Lateral; right wrist XR; age 13.6 y, male —
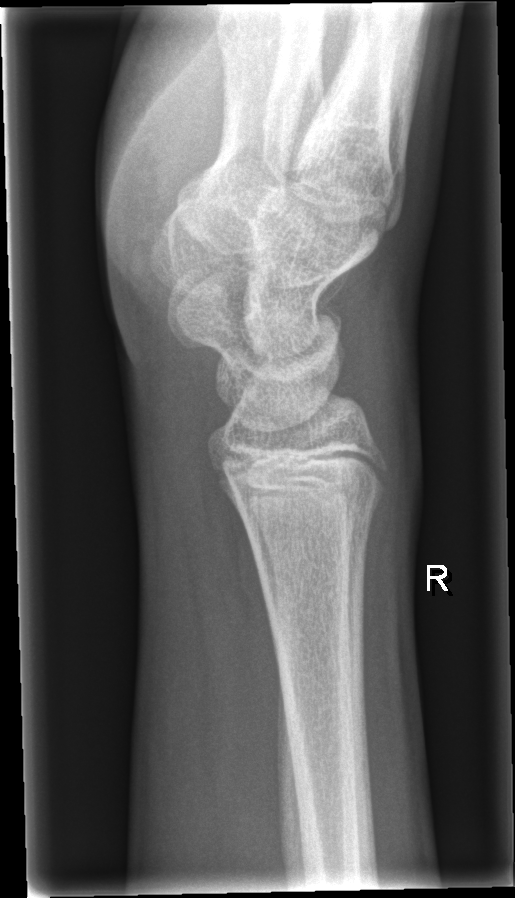

FINDINGS — (bounding boxes in image-pixel xyxy) AO code 23r-M/2.1. Fx identified at [x1=231, y1=482, x2=389, y2=543].